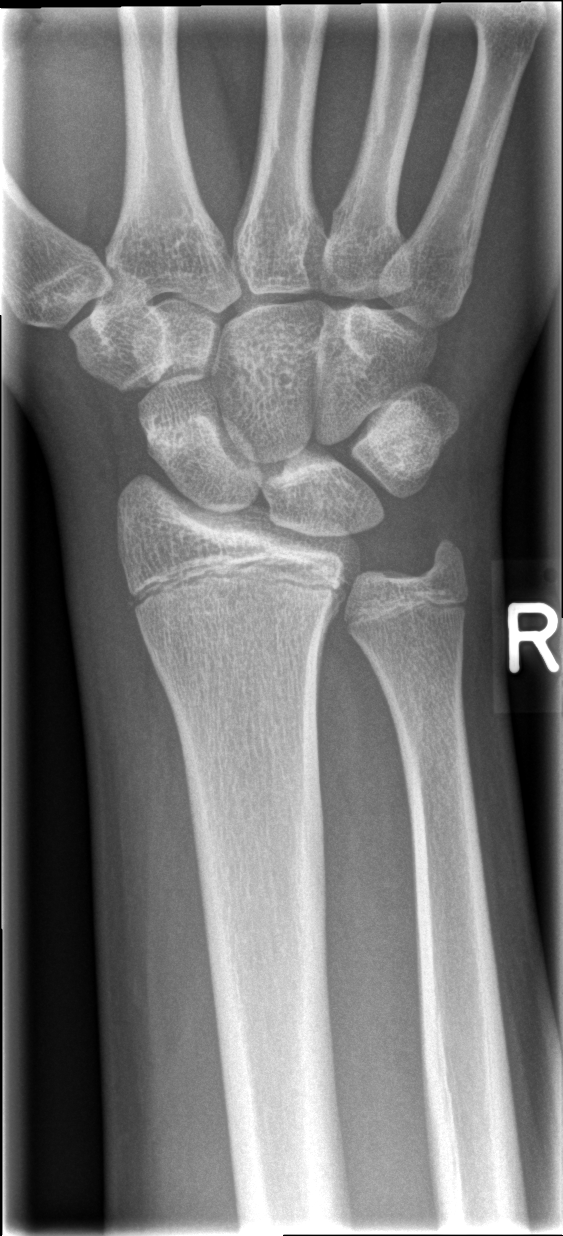 PA/AP view | right wrist XR:
• Soft tissue abnormality identified at 49,459,183,802.
• Fracture — 120,555,226,621.
• AO code 23r-E/2.1.